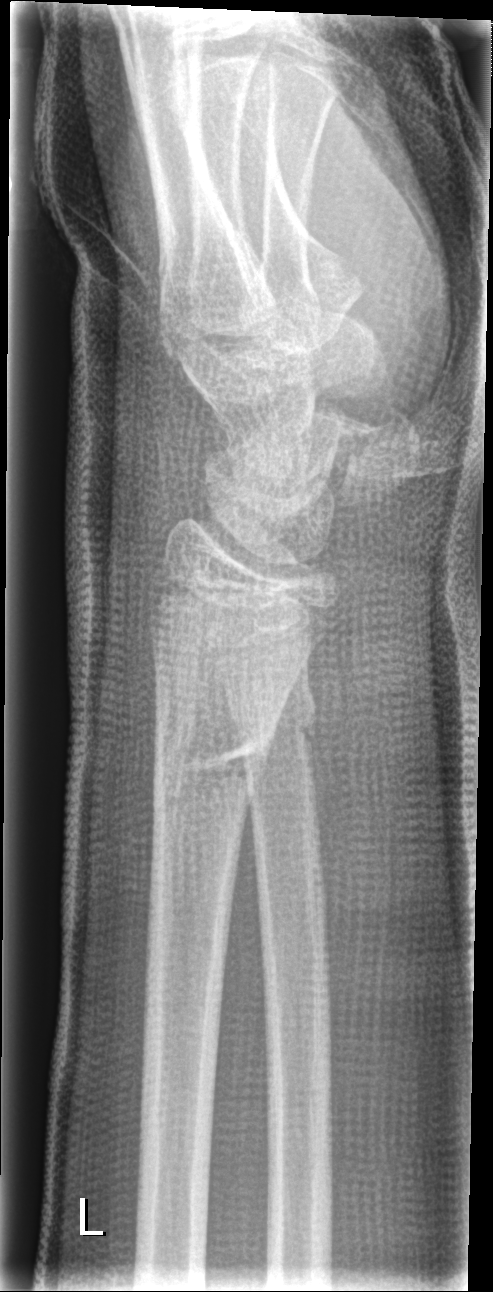

Lat view · Lt wrist plain film · 14.1-year-old boy · cast present —
(coordinates are [x1, y1, x2, y2] in image pixels)
Q: Fracture present?
A: Fx: (left=153, top=694, right=299, bottom=819), (left=229, top=683, right=324, bottom=767)